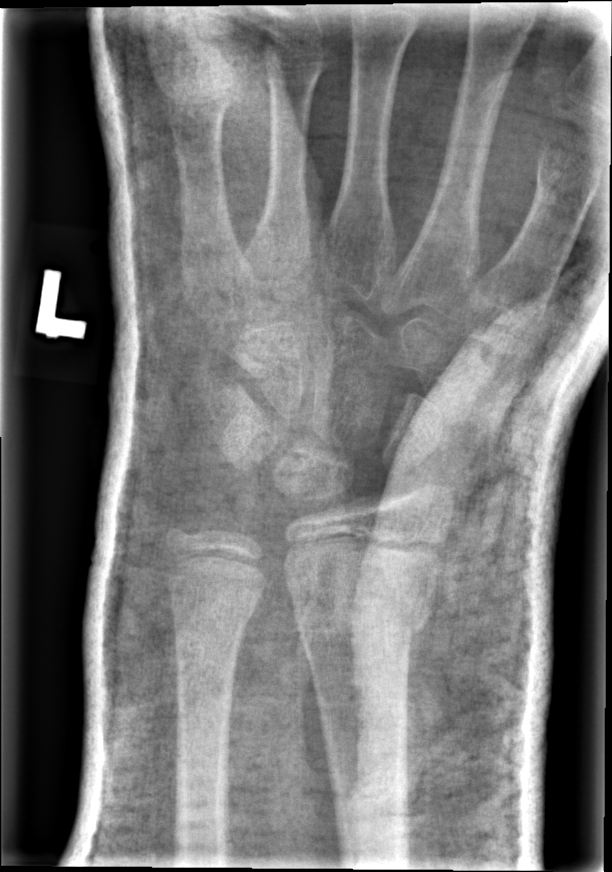
Left wrist X-ray; AP view; 8.9-year-old female; follow-up; Siemens; 88.1 mm image width —
Fracture = 2 @ (283, 569, 440, 642); (165, 578, 262, 631)
AO classification = 23r-M/3.1; 23u-M/2.1